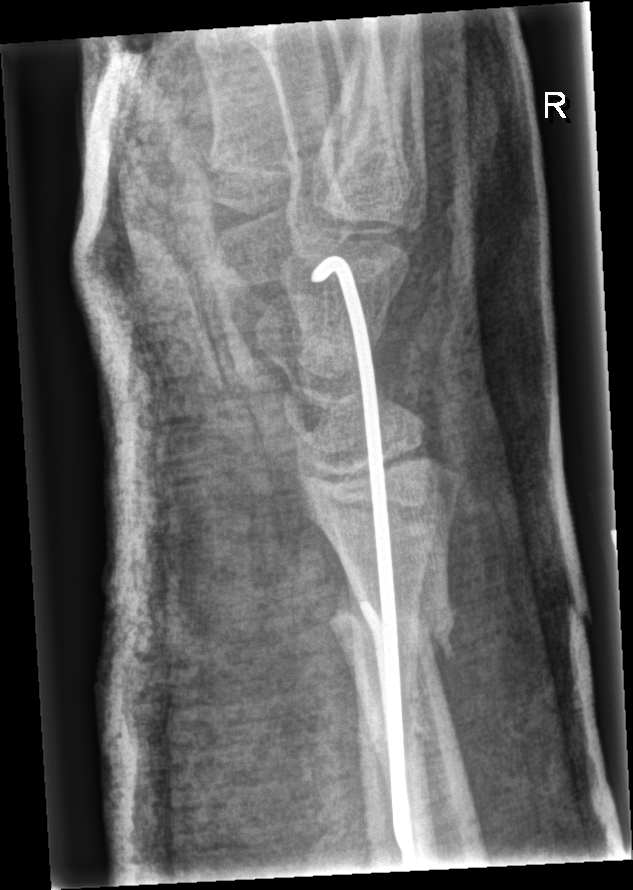

Right wrist X-ray · lateral projection · in cast.
Fx: <331,589>-<456,667>
hardware: 1 @ <309,251>-<415,874>